Right wrist X-ray, lateral, 13y M:
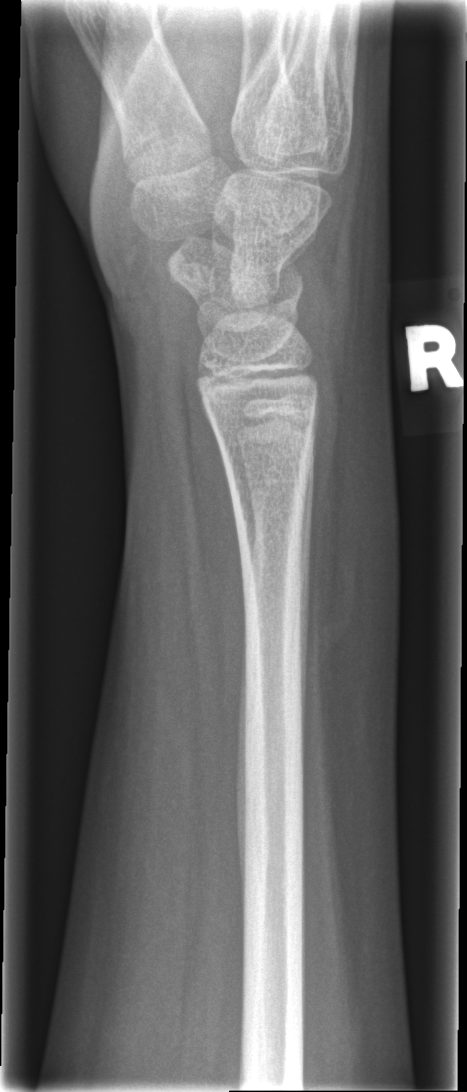
Q: Locate any fractures.
A: No fracture labeled